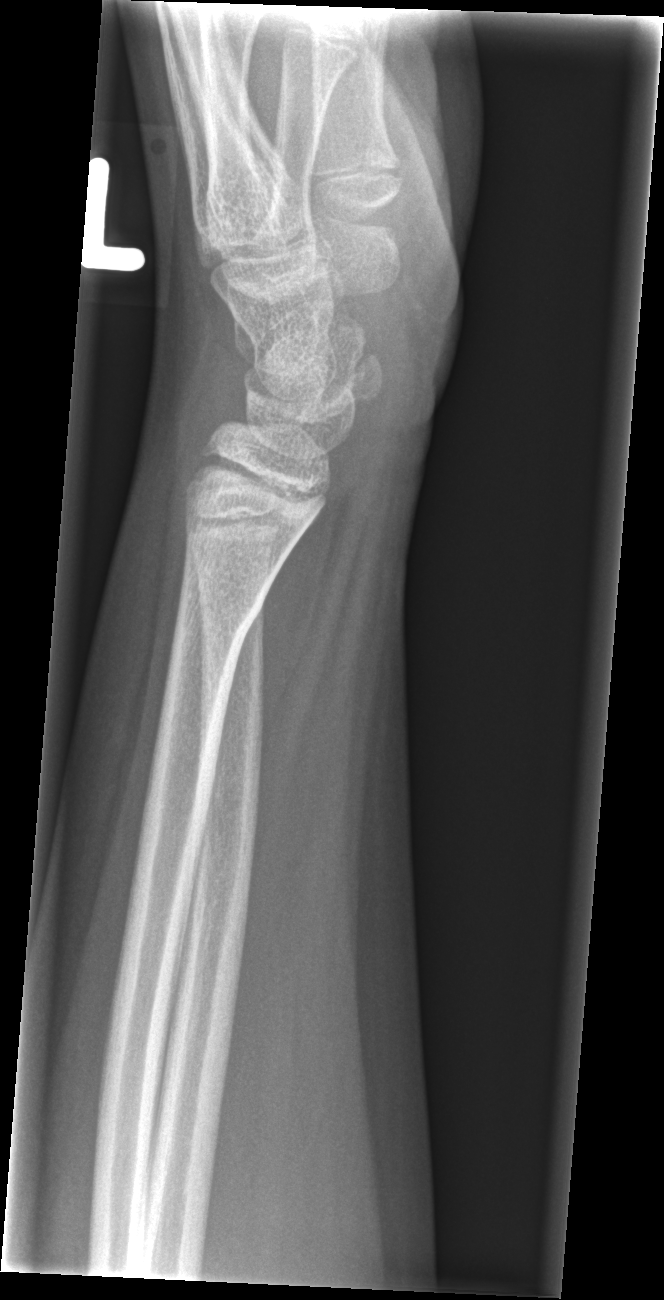

Lt wrist XR | lat.
- Boxes as x1,y1,x2,y2 (top-left / bottom-right, pixel units).
- One Fx at bbox(166, 578, 276, 656).
- AO/OTA classification: 23r-M/2.1.